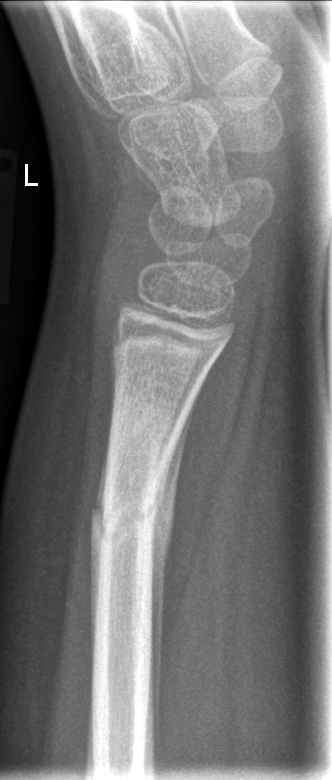 Left wrist XR, lat projection, age 8 y, male —
Findings: Fracture identified at 90,480,168,557. Periosteal thickening: 151,389,200,777; 87,434,111,673. Osteopenia.